Posteroanterior projection, right wrist radiograph, 14.4y M, follow-up, 91.0 mm image width, image size 632x986:
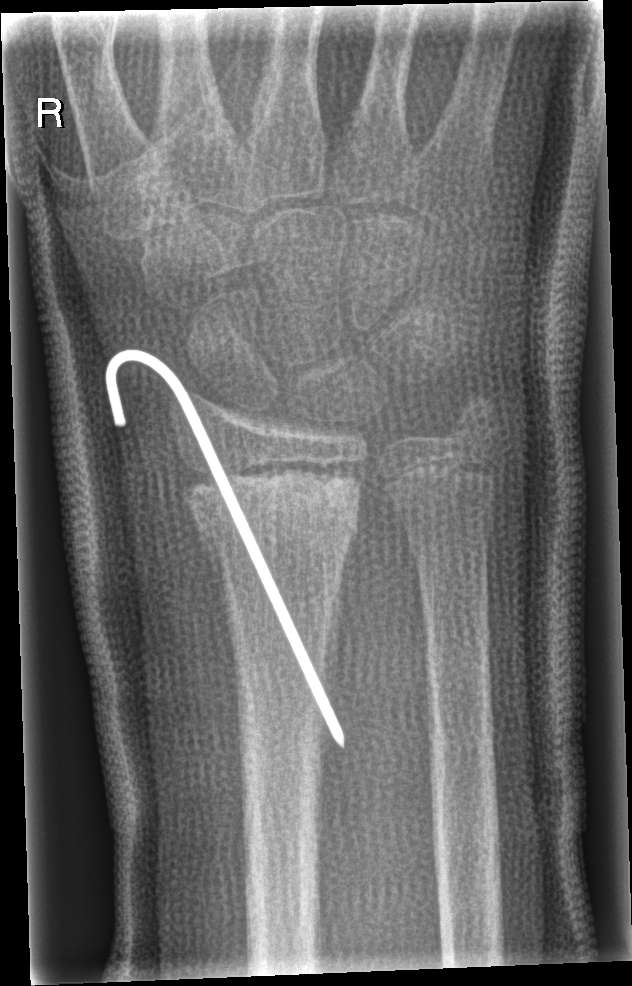 Bone fracture identified at [x1=177, y1=455, x2=369, y2=578].
Metal — [x1=105, y1=347, x2=348, y2=750].
AO/OTA classification: 23r-E/2.1; 23u-E/7.